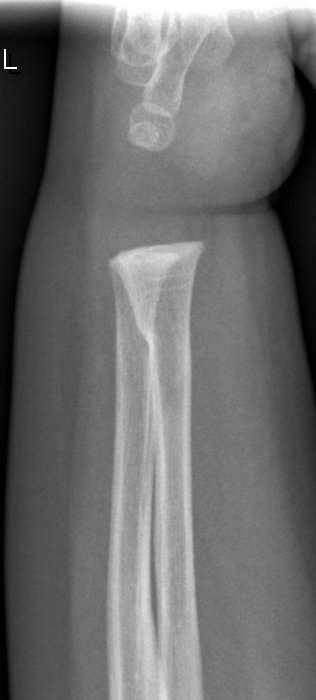

Left wrist X-ray, lateral
One Fx at [127, 296, 196, 365].
AO code 23r-M/2.1.